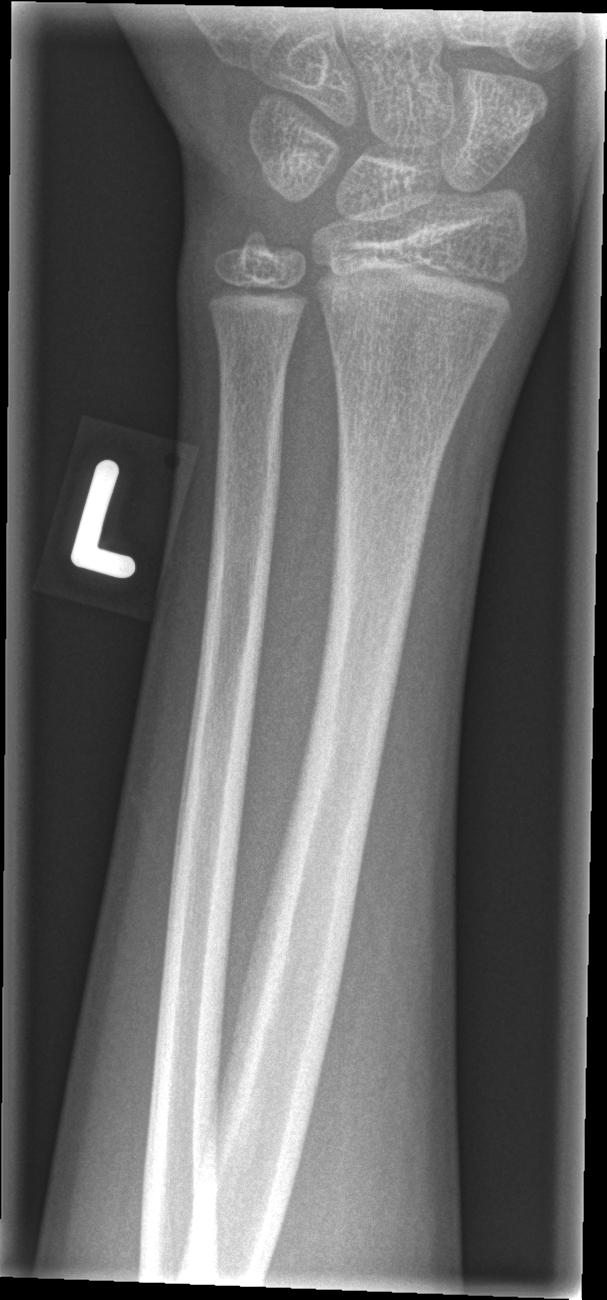
PA/AP projection, Lt wrist XR, 11.6-year-old boy, index exam.
Fracture: none labeled